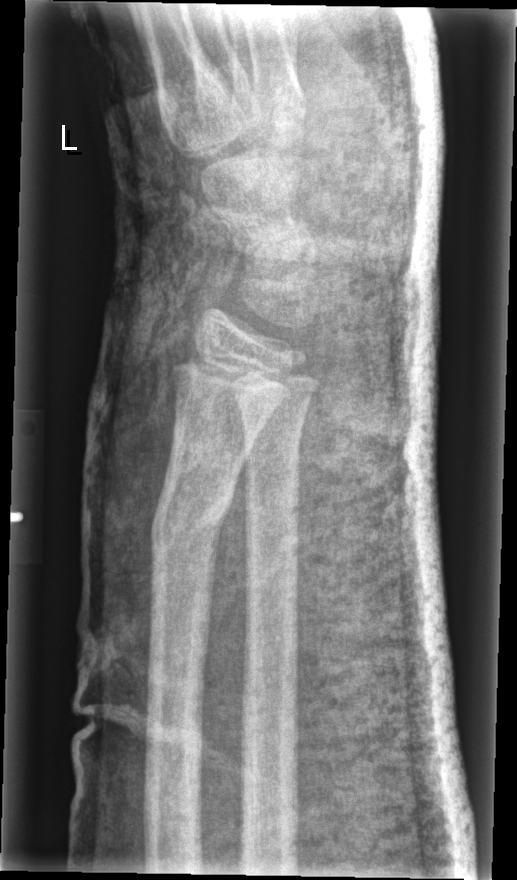

Lateral view; left pediatric wrist radiograph; 517 x 880 px —
AO code = 23r-M/2.1
Fracture = 1 @ bbox(147, 481, 241, 564)